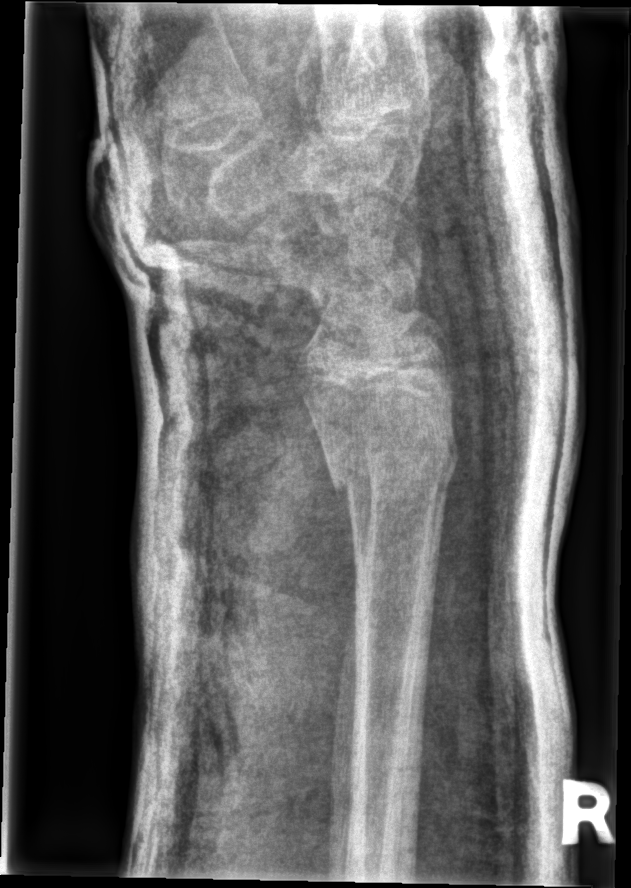

R wrist radiograph | lateral | 90.9 mm image width —
ao: 23r-M/3.1; 23u-E/7
fracture: <323,411>-<461,497>